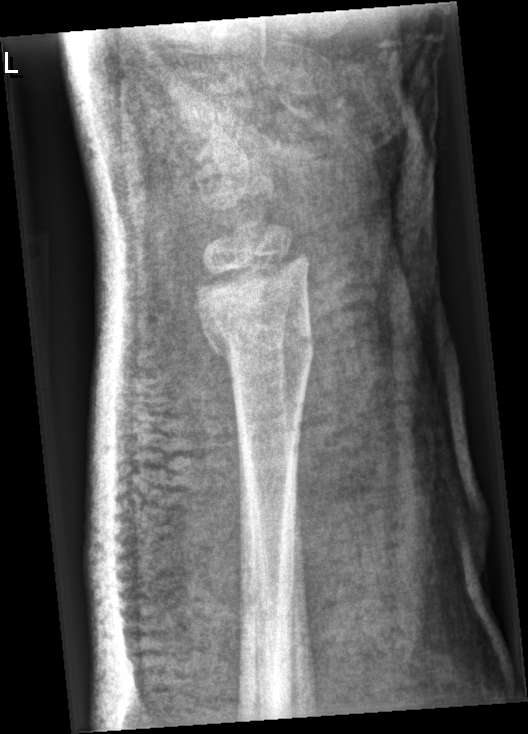 Left wrist XR | lat | subsequent exam | imaged through cast.
Fx: 201,314,319,380